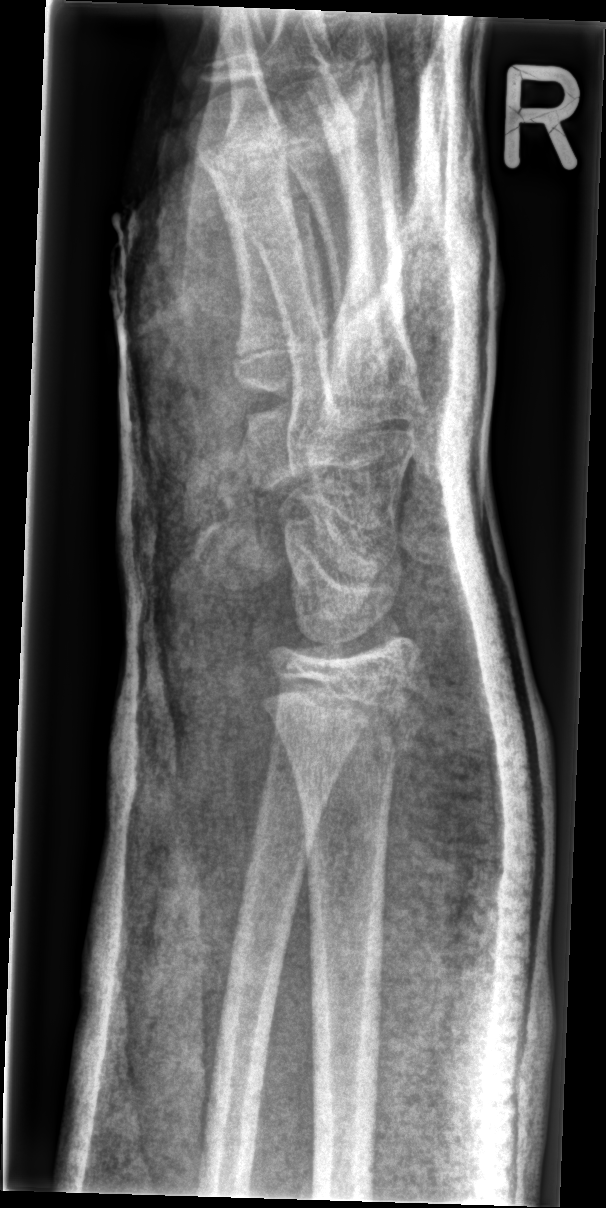
Lat view | R wrist radiograph | girl, 13.3 yo | imaged through cast | image width 87.3 mm:
One Fx at 255,667,435,776.